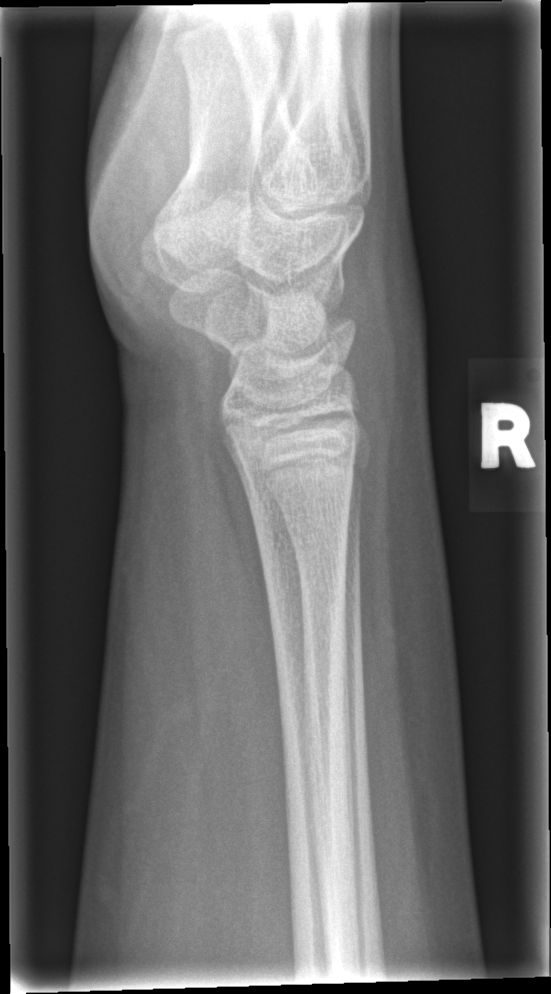
Rt wrist radiograph; lat projection; 12.3y F; acquired on Siemens:
Fracture: none labeled.